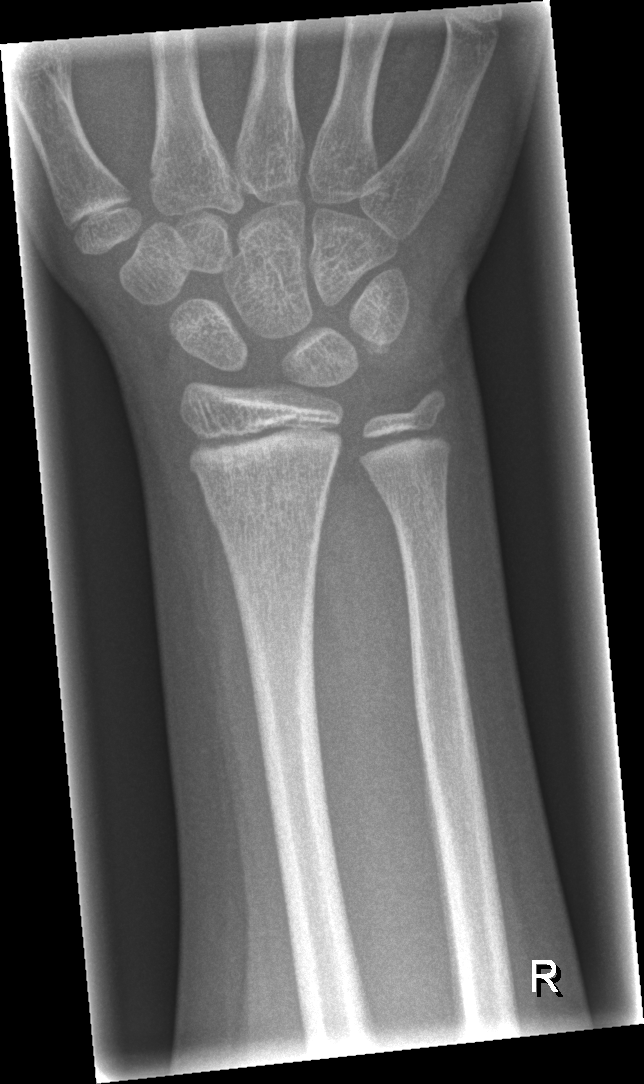 Right plain radiograph of the wrist | posteroanterior view | boy, 11.1 yo | acquired on Siemens
Findings: (coordinates are [x1, y1, x2, y2] in image pixels) One Fx at bbox(198, 471, 334, 534).